Right wrist radiograph · lateral projection · 15.5y M 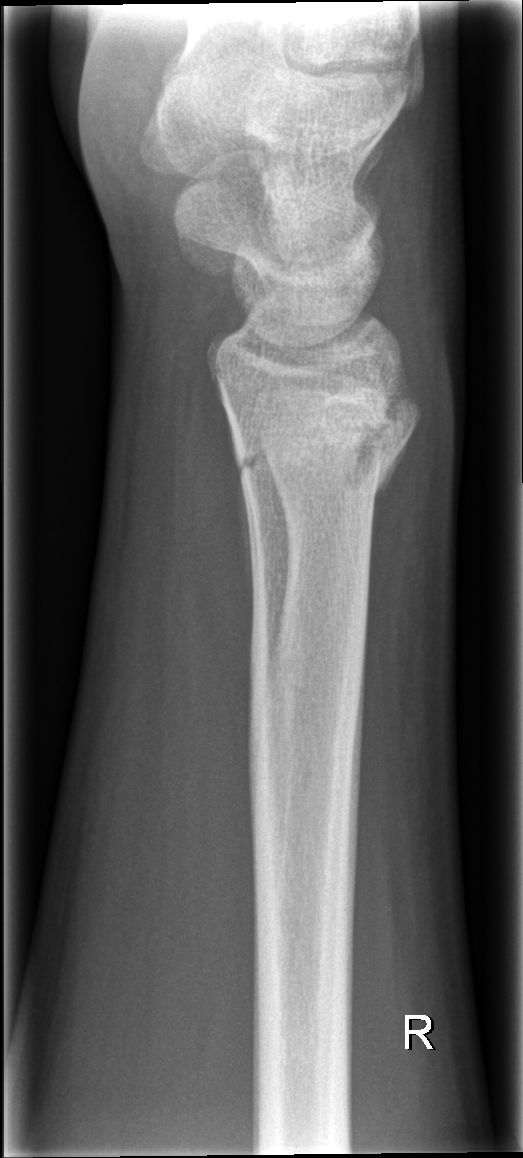 AO/OTA: 23r-M/3.1; 23u-E/7
Bone fracture: 213 381 422 530
Periosteal new bone: 225 416 255 625